Right wrist pediatric wrist radiograph | posteroanterior view | female, 7.3 yo | Siemens | image width 67.7 mm

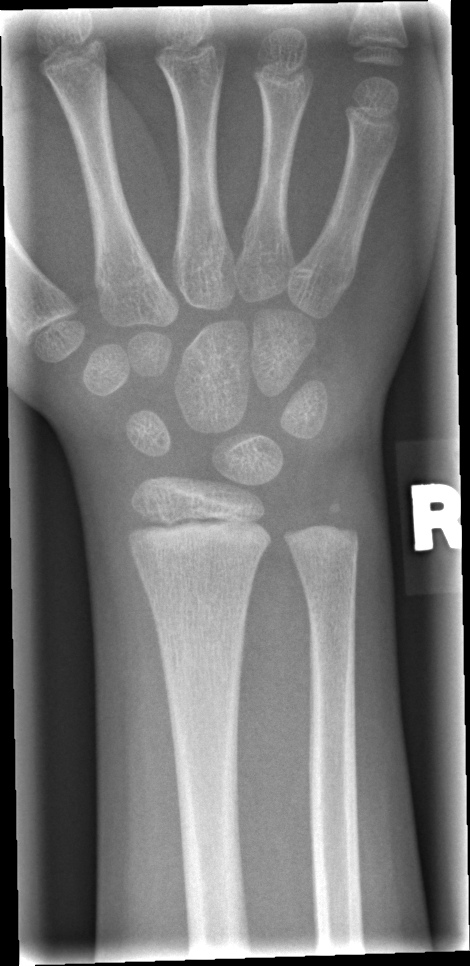 FINDINGS: No fracture bounding box.